Right plain radiograph of the wrist · AP projection · 518 x 1009 px

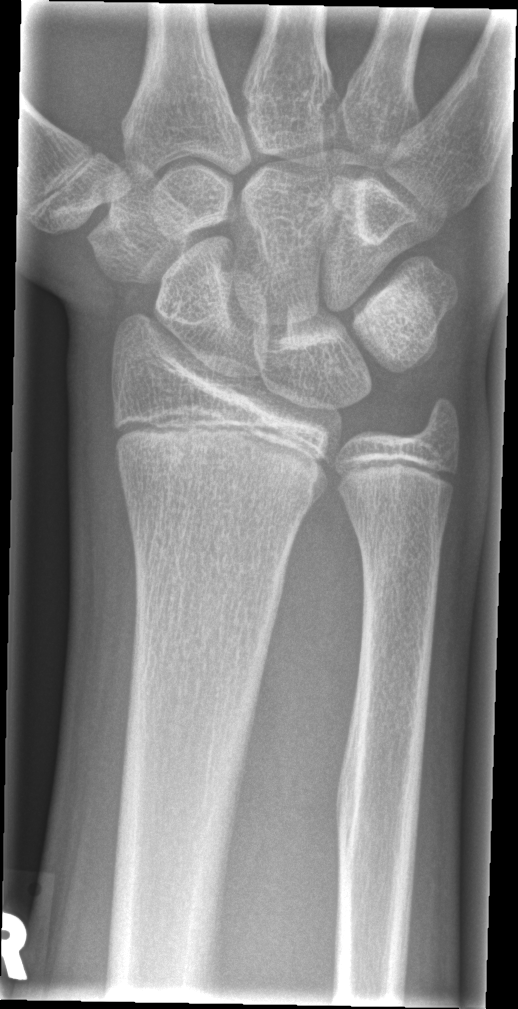
Fracture: present but not clearly seen in this view
AO/OTA: 23r-M/2.1